Lat view; L wrist XR; acquired on Siemens; image width 80.9 mm
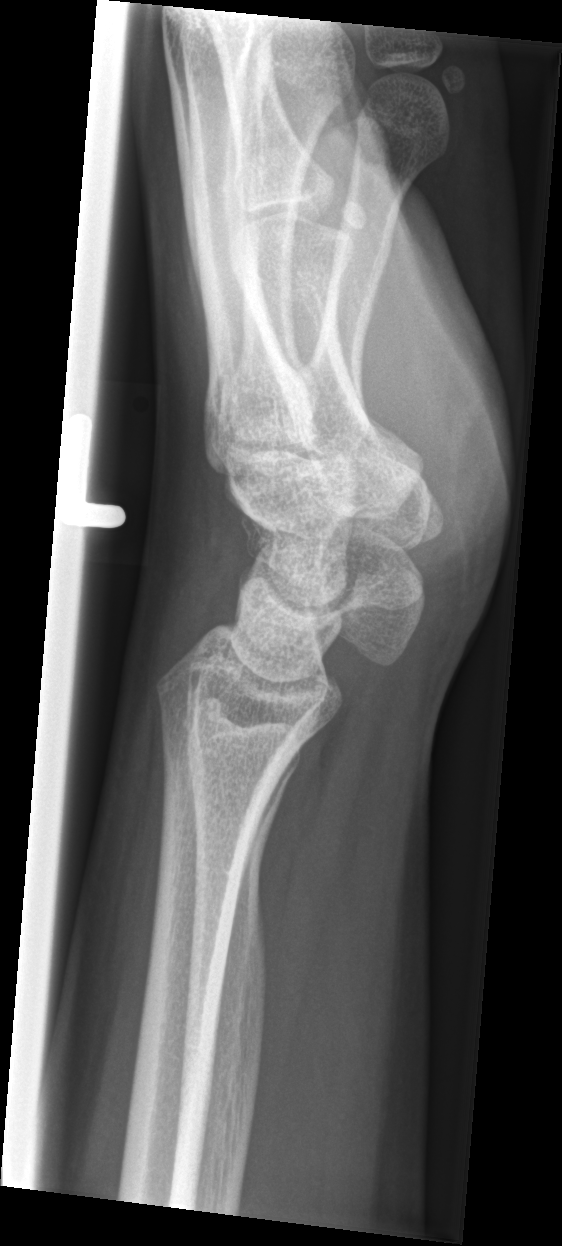
Fracture: none labeled.